Lat · Lt wrist radiograph · image 57.7 mm wide

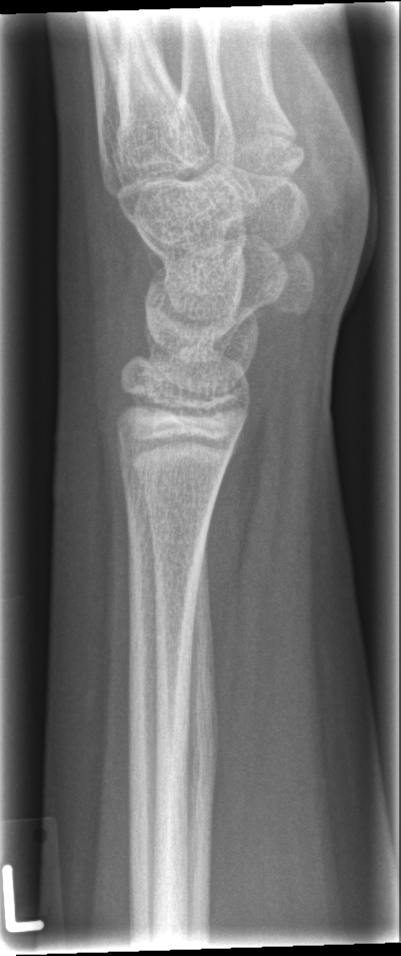

No fracture labeled.